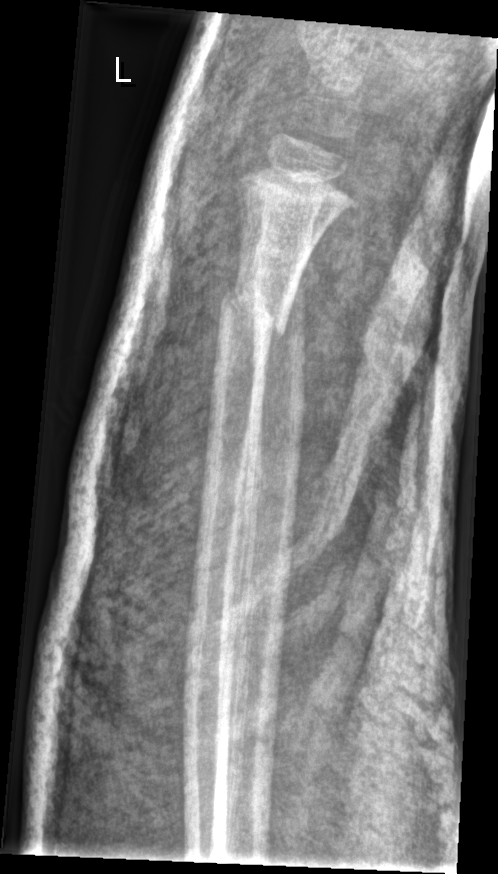 Lat, Lt pediatric wrist radiograph, age 6.9 y, boy
- Fracture classified AO/OTA 23-M/3.1.
- Bone fracture: (214, 286, 296, 341).